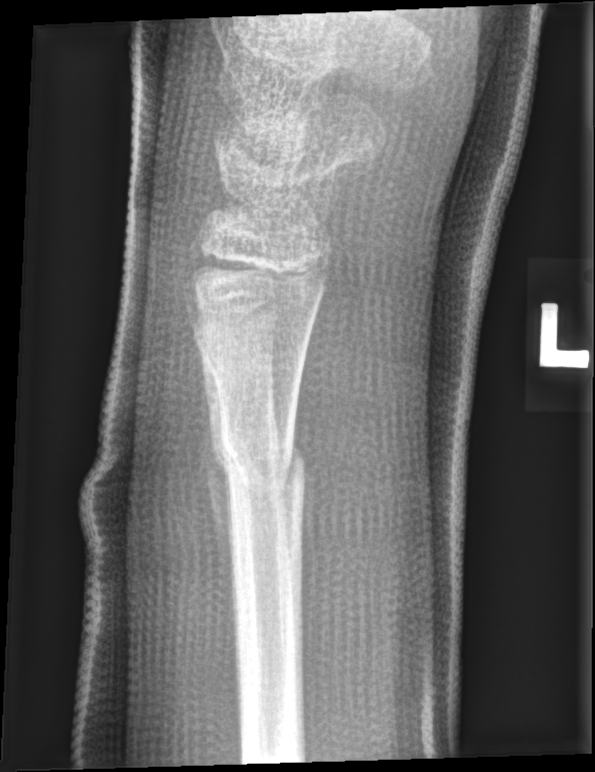

Left wrist XR | lat view | age 12.2 y, male | acquired on Siemens | image size 595x772:
- Periosteal thickening: (193, 332, 241, 676).
- Fx identified at (213, 434, 311, 491).